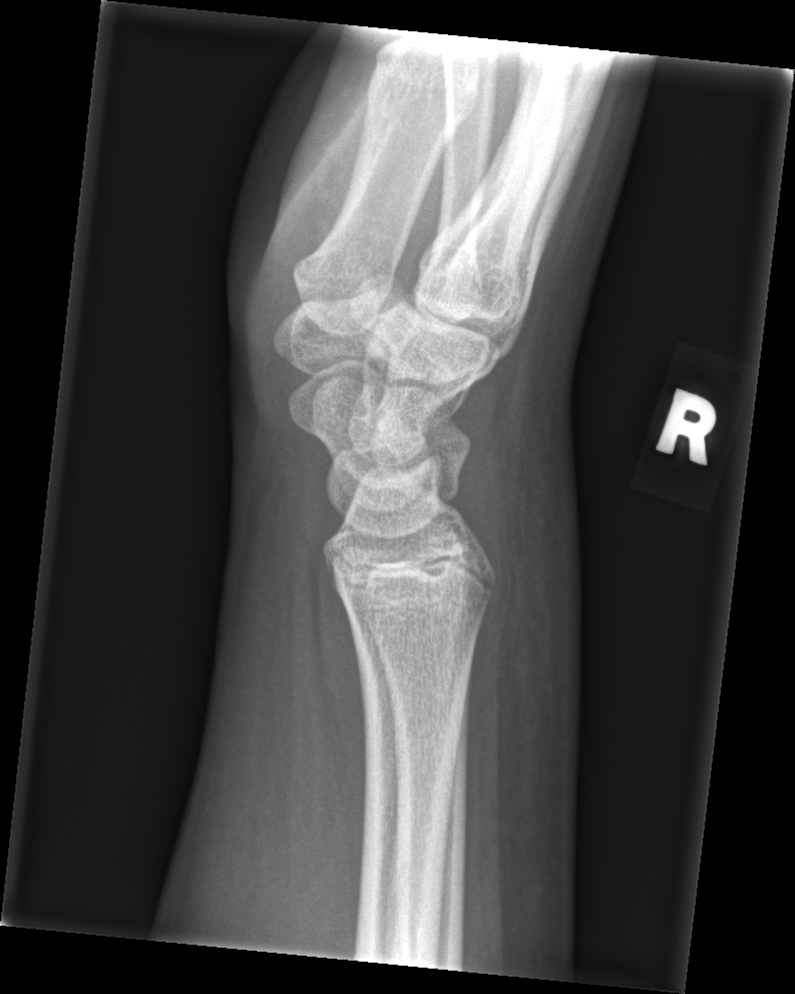
Right wrist XR | lat projection | age 14.5 y, girl | initial study | image 114.5 mm wide.
Soft-tissue finding = bbox(468, 373, 582, 823)
Bone fracture = none labeled